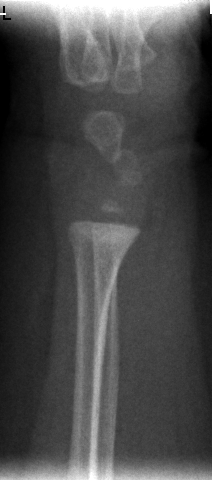 Lt pediatric wrist radiograph; lat projection
- No fracture labeled.